R wrist X-ray, PA/AP, cast present, image size 704x1061 — 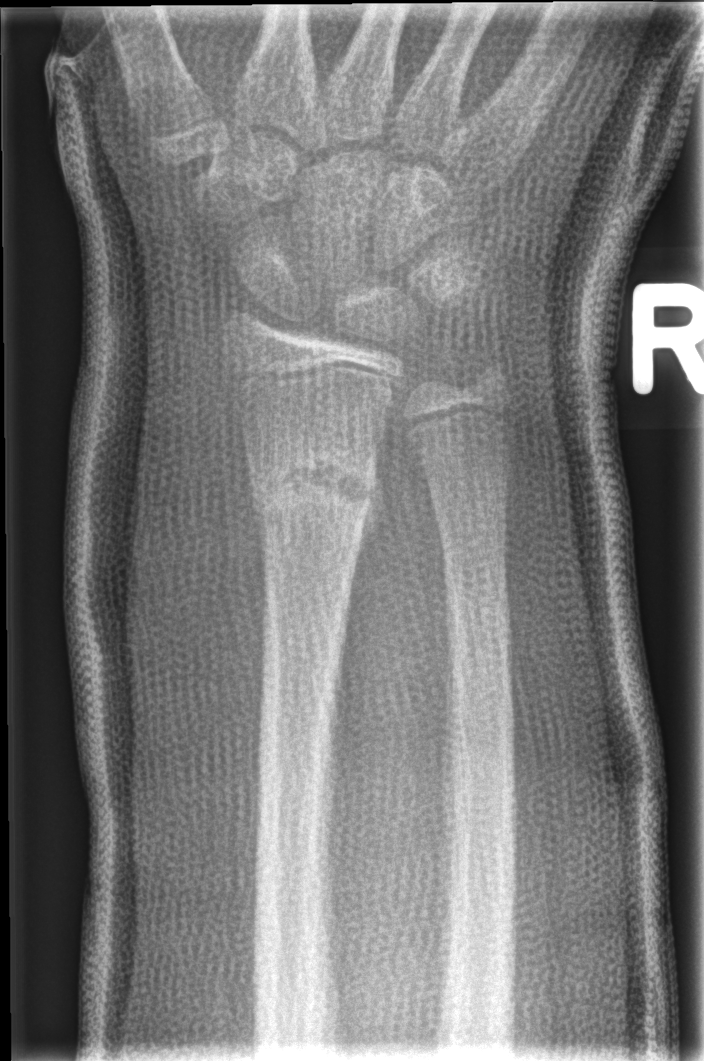 Fracture = 1 @ (left=243, top=436, right=384, bottom=558)
AO classification = 23r-M/3.1; 23u-E/7